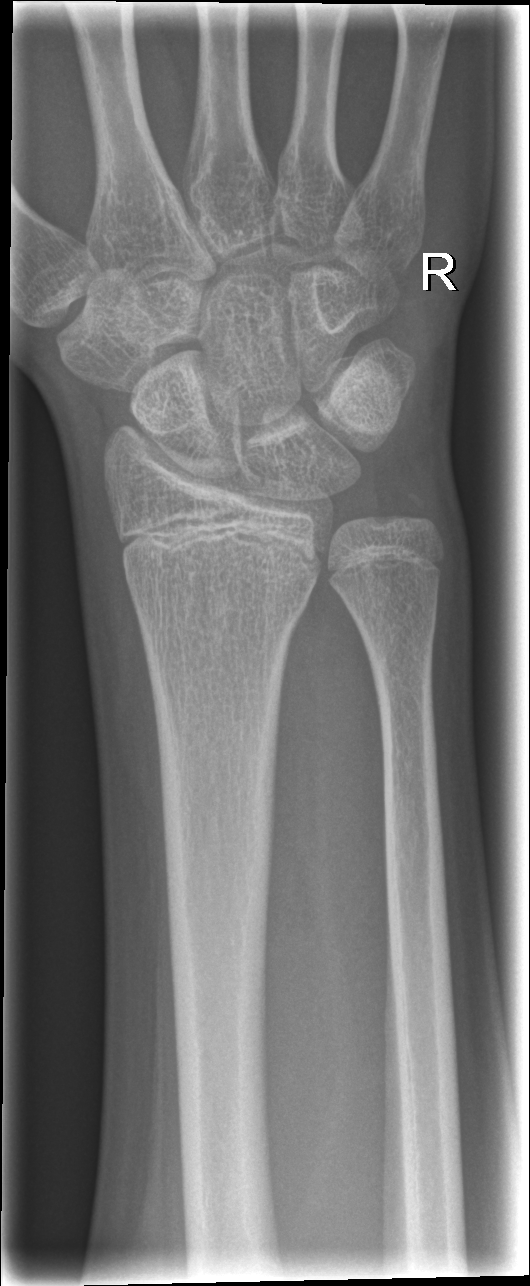

Posteroanterior · R pediatric wrist radiograph:
Q: Locate any fractures.
A: Fracture: [x1=378, y1=485, x2=444, y2=545]
Q: AO code?
A: Fracture classified AO/OTA 23r-M/2.1